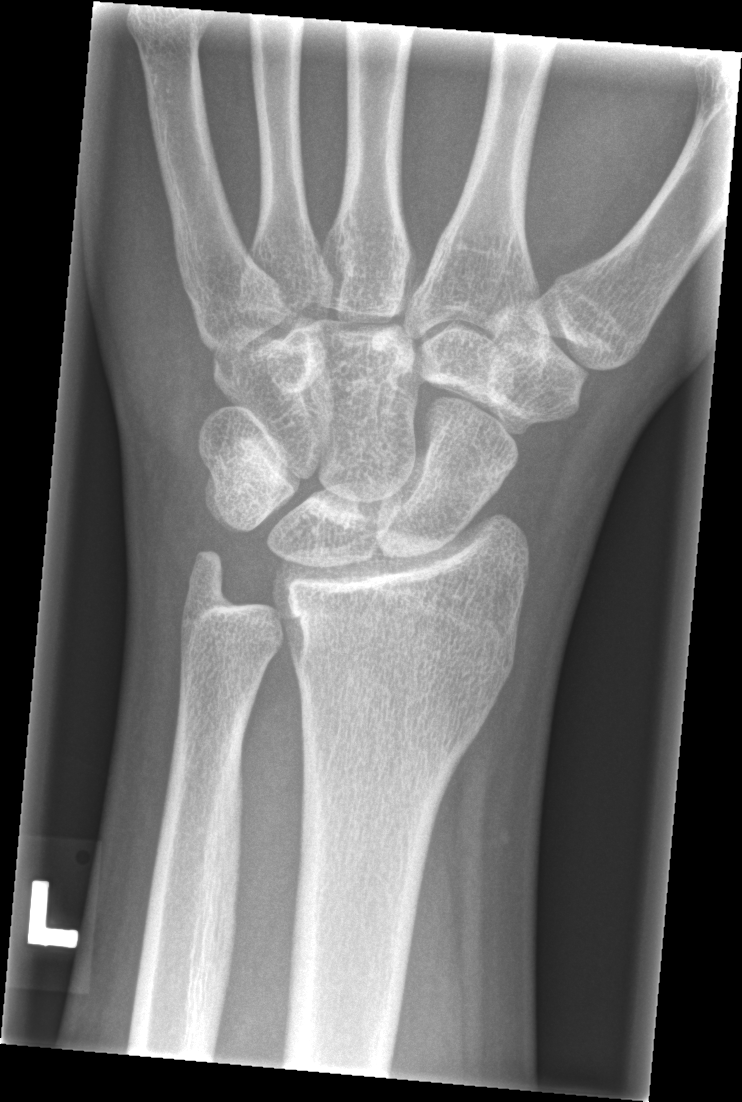
AP, Lt wrist plain film:
Fx: none.